Right wrist radiograph, lat view, acquired on Siemens —
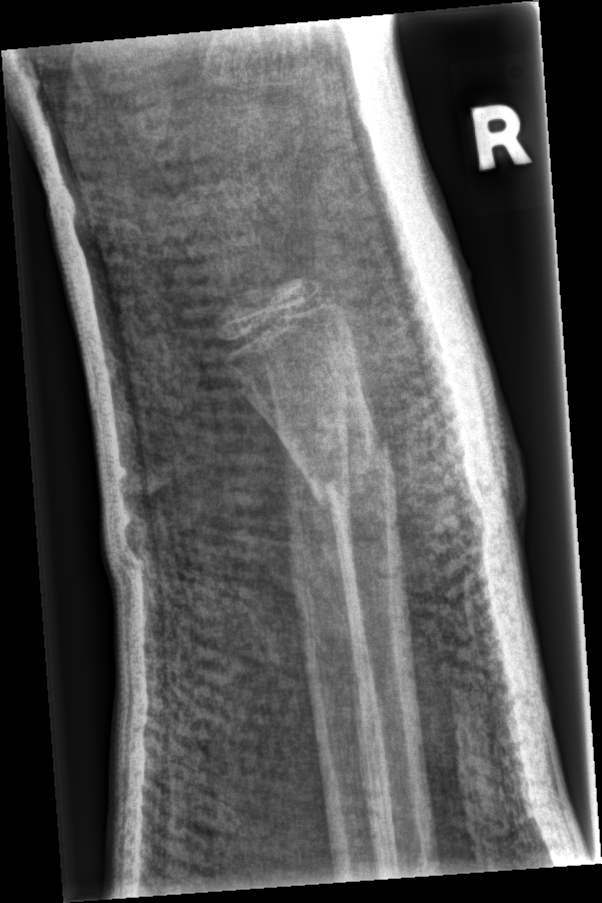

AO/OTA = 23r-M/3.1; 23u-M/2.1
fracture = 1 @ 286,425,400,523